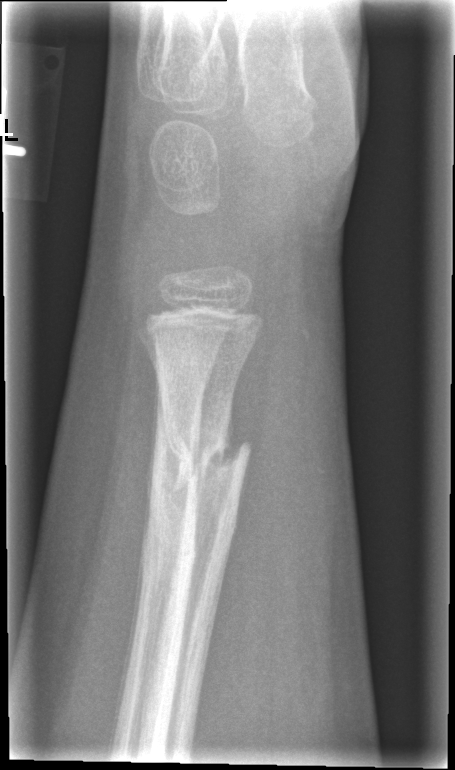 Lt wrist XR · lateral · 455x770 —
AO/OTA = 23-M/3.1; 22r-D/4.1
Bone fracture = <161,414>-<256,502>; <138,469>-<199,600>
Osteopenia = present